Frontal projection | left wrist pediatric wrist radiograph | 6.9-year-old male | imaged through cast | Siemens | image 79.1 mm wide.
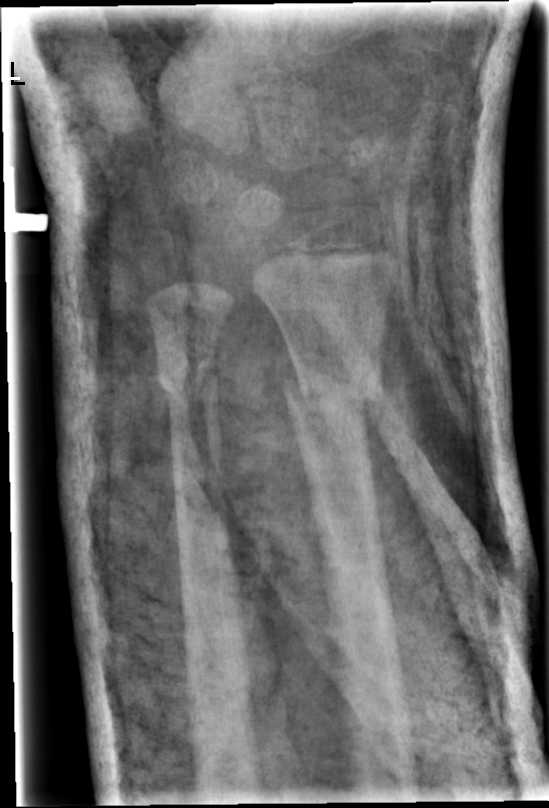

{"fracture": "277,358,389,419; 156,353,219,411"}